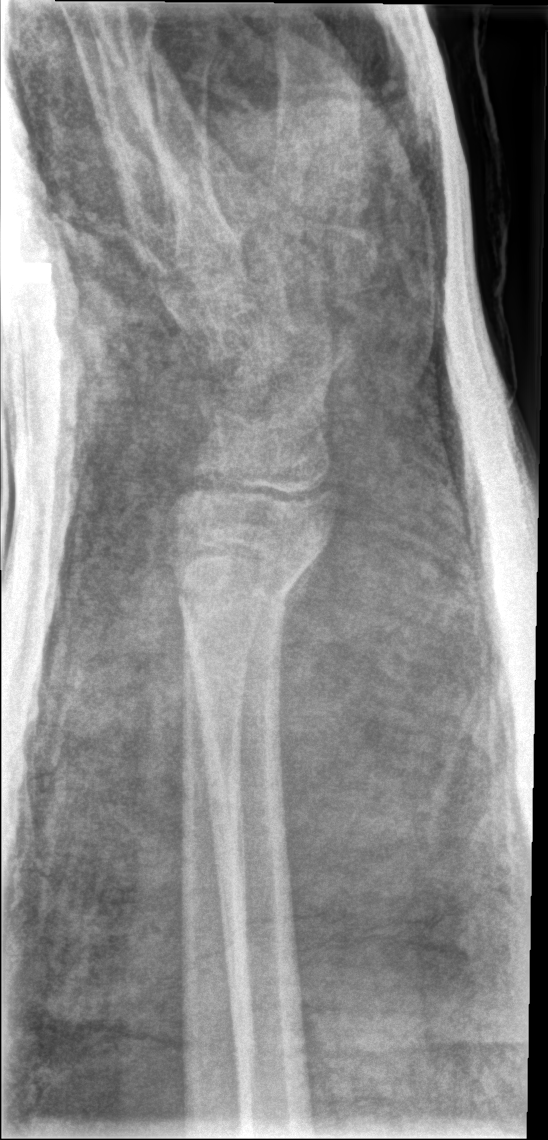
Lateral projection, left wrist XR, pediatric patient (male, age 11.1), in cast, image 78.9 mm wide, 548x1140.
Bounding boxes in image-pixel xyxy. Periosteal thickening — <278,548>-<324,648>. AO code 23r-M/3.1; 23u-E/7. Fx — <147,514>-<331,656>.